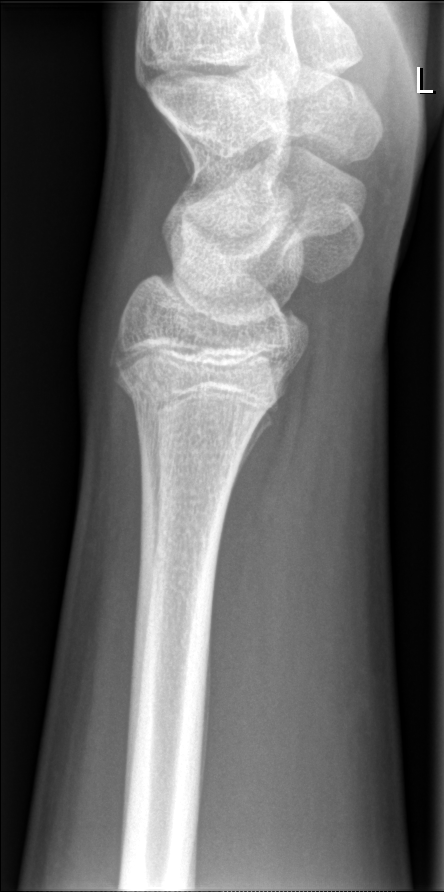
Left wrist radiograph, lateral —
FINDINGS: Fx — 108 355 296 423.